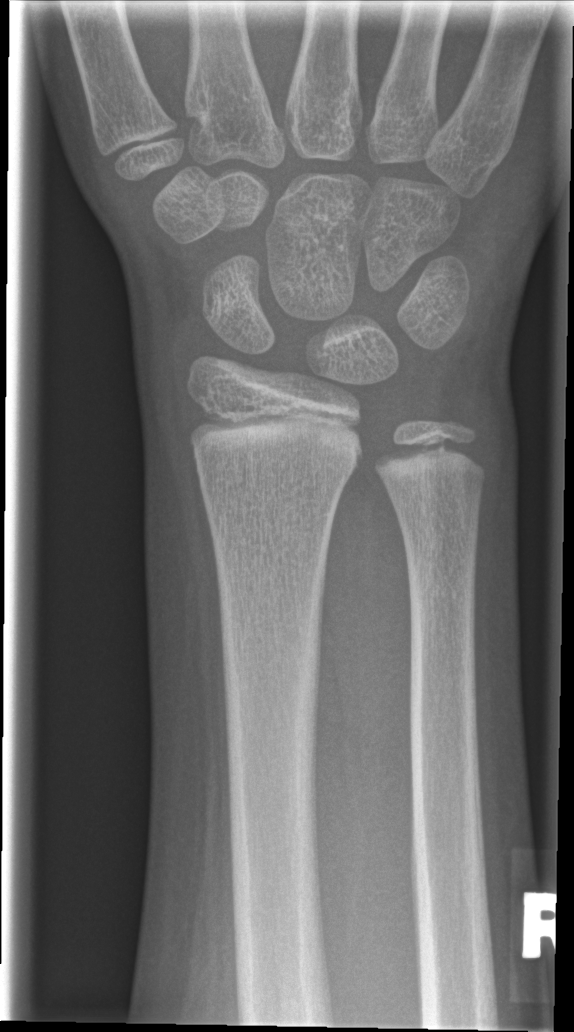
PA projection; Rt wrist radiograph; presentation radiograph —
No fracture labeled.